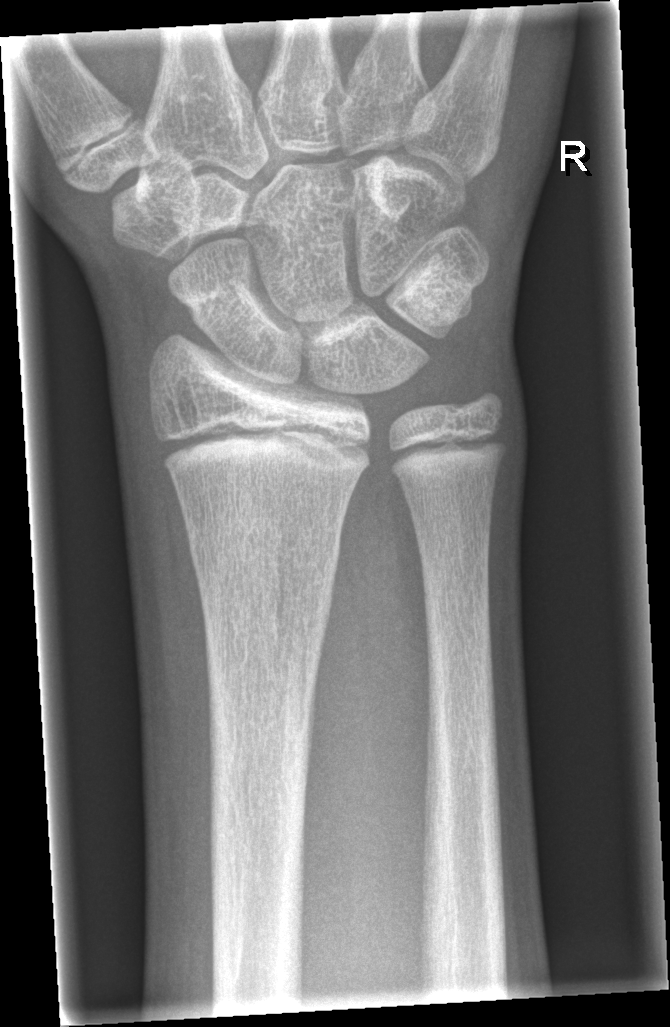 Posteroanterior projection | Rt wrist radiograph | male, 12.8 yo | index exam
- Fracture present but not clearly seen in this view.
- Fracture classified AO/OTA 23r-M/2.1.